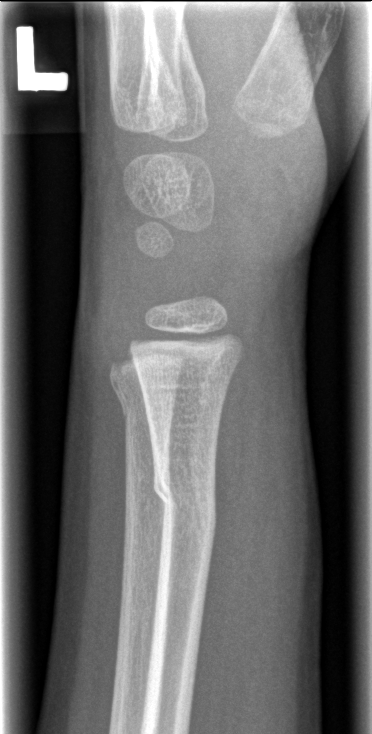

Lat view · left plain radiograph of the wrist · 6.9y M · index exam · Siemens —
Fx: 151 459 219 552 | 112 381 176 431.
Fracture classified AO/OTA 23-M/2.1.